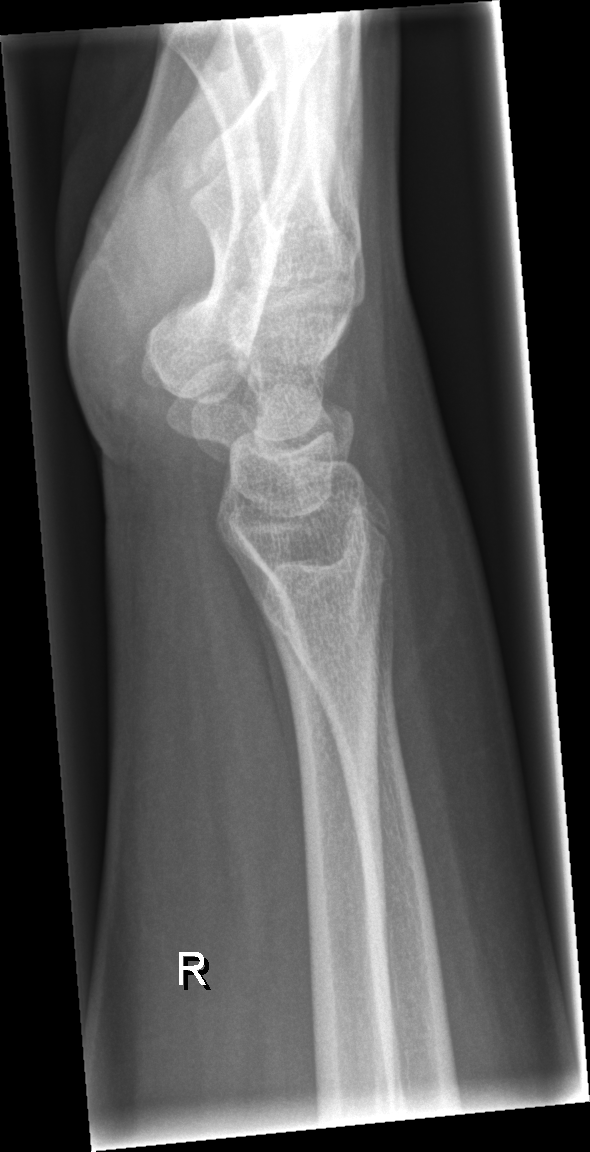
Right wrist plain radiograph of the wrist; lateral projection; 17-year-old female; initial study; image size 590x1152:
Findings: Fracture: none labeled.